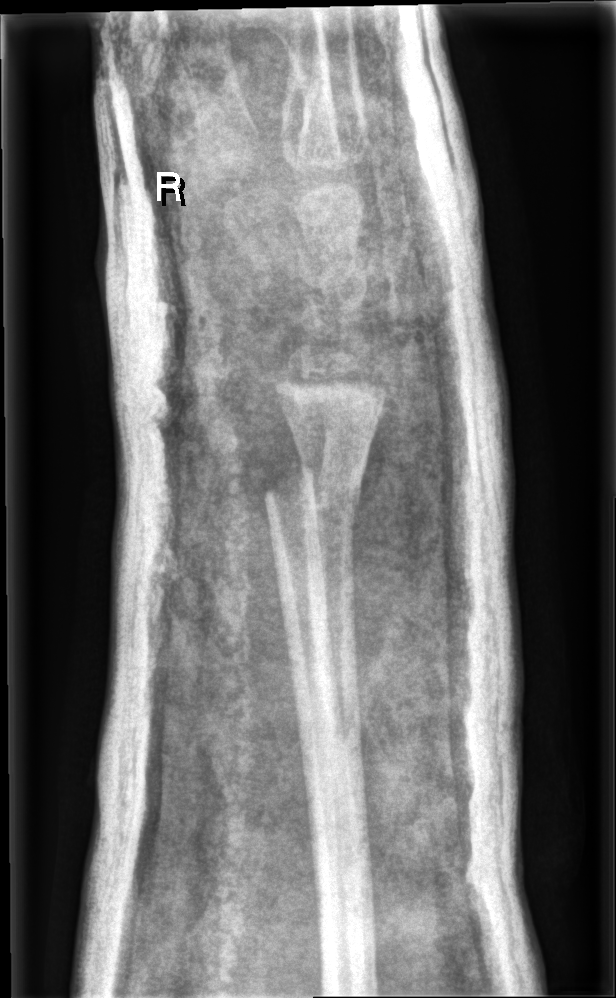

Lateral projection | wrist radiograph | 6.3y F | imaged through cast
* Bounding boxes in image-pixel xyxy.
* One fracture at (262, 453, 366, 528).
* Fracture classified AO/OTA 23-M/3.1.